L wrist XR · lateral projection · 552 x 1302 px:
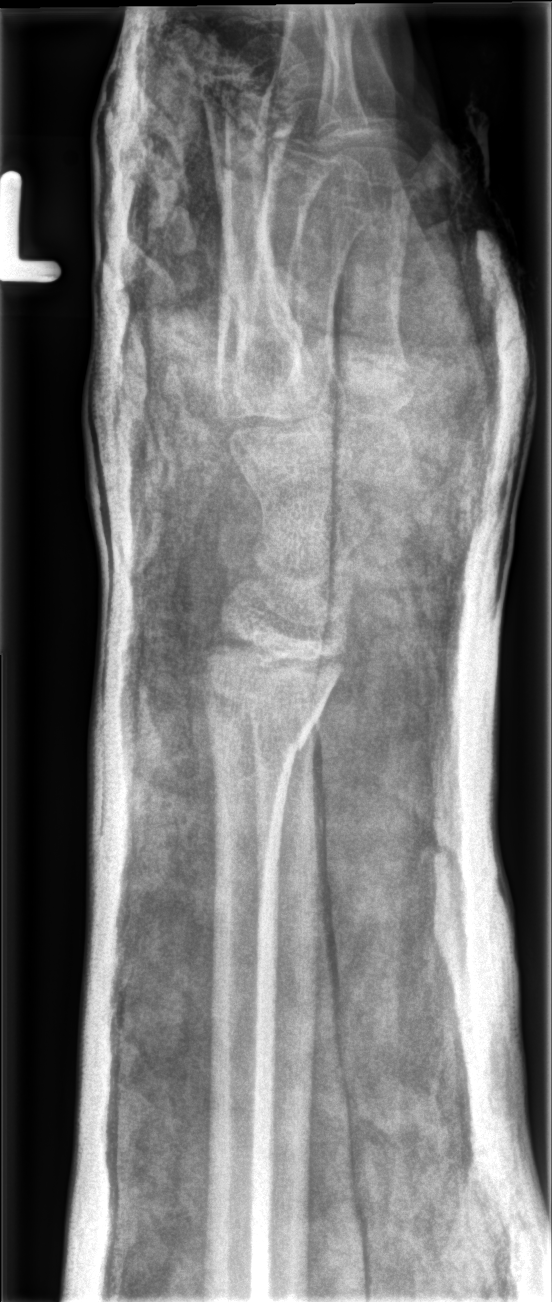
FINDINGS: (boxes as x1,y1,x2,y2 (top-left / bottom-right, pixel units)) Bone fracture identified at [x1=199, y1=679, x2=336, y2=769]. Fracture classified AO/OTA 23r-M/3.1.